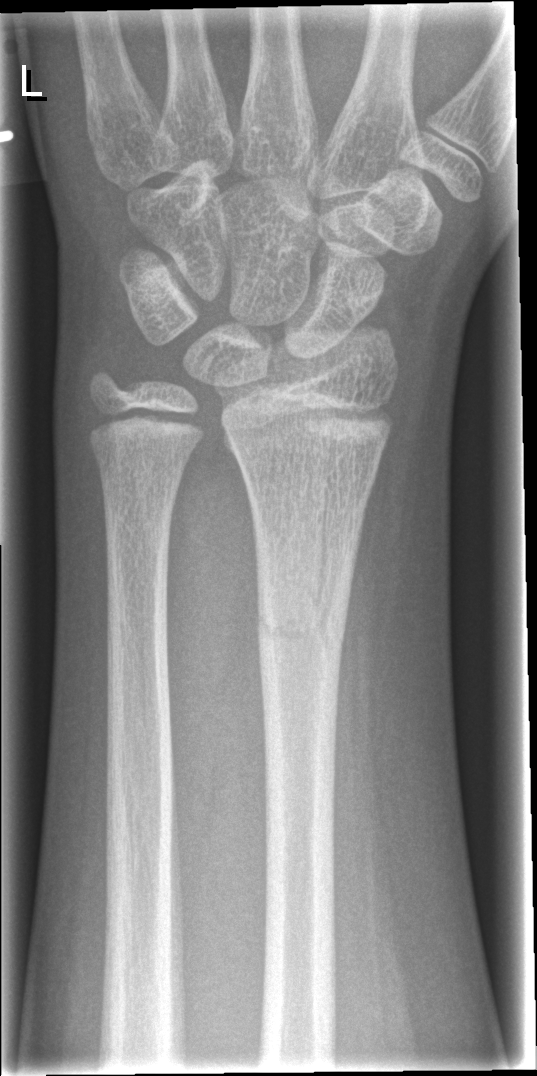
Lt plain radiograph of the wrist, posteroanterior, 11.8-year-old boy, image 77.3 mm wide
Findings: AO code 23r-M/3.1. Fracture — (left=251, top=586, right=353, bottom=666).